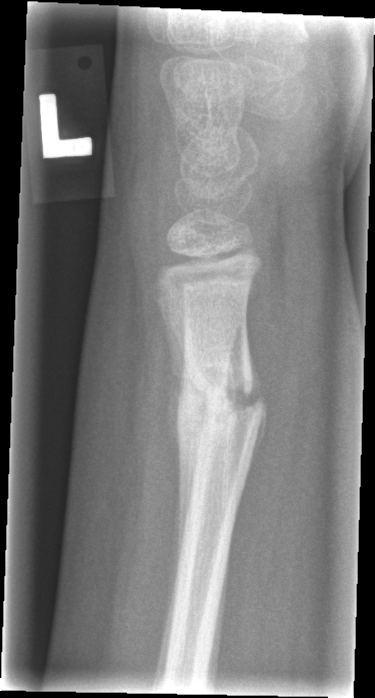

Left wrist X-ray | lat projection | 6.1y F | subsequent exam | acquired on Siemens:
Findings: (coordinates are [x1, y1, x2, y2] in image pixels) Two periosteal thickening at 163 311 209 554 | 243 330 267 478. Reduced bone mineral density. Fx — 170 362 268 436. AO code 23-M/3.1.